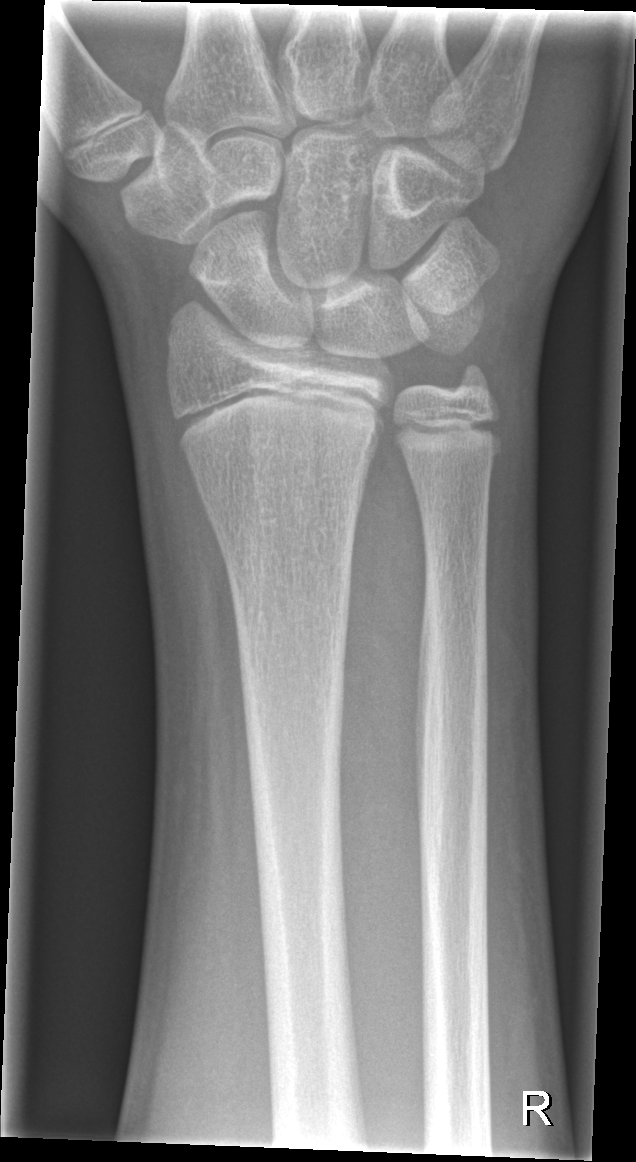

Right wrist XR · frontal projection · 14.5y M:
bone fracture: none labeled